R wrist plain film | AP projection | pediatric patient (boy, age 12.8) | detector: Siemens

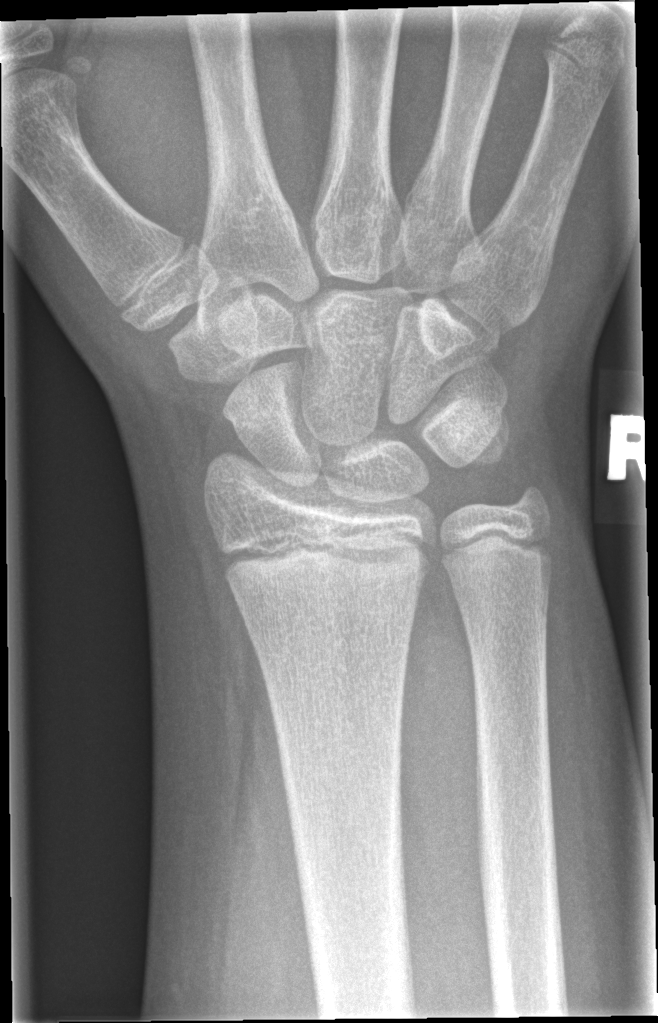 Fracture: none labeled.